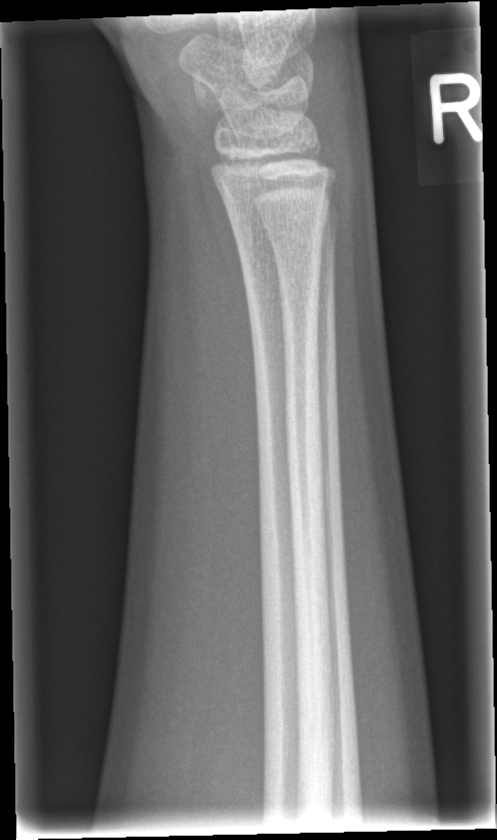

Lat projection | Rt wrist X-ray | acquired on Siemens.
fracture: none labeled